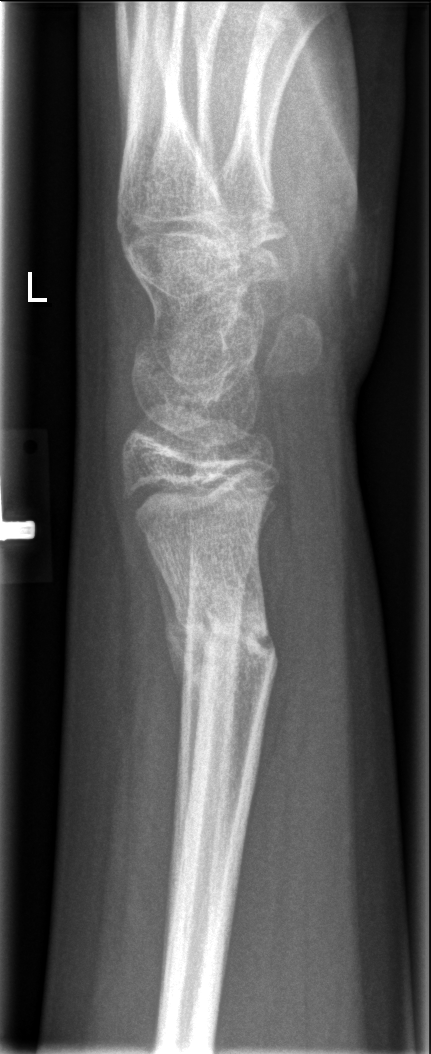
Lat view, left pediatric wrist radiograph, age 12.6 y, boy, 431 by 1054 pixels
* Reduced bone mineral density.
* Fracture classified AO/OTA 23r-M/3.1.
* Periosteal reaction: (left=137, top=518, right=206, bottom=754).
* Fx — (left=169, top=595, right=282, bottom=683).